Lt wrist XR | lat view | in cast | detector: Siemens.

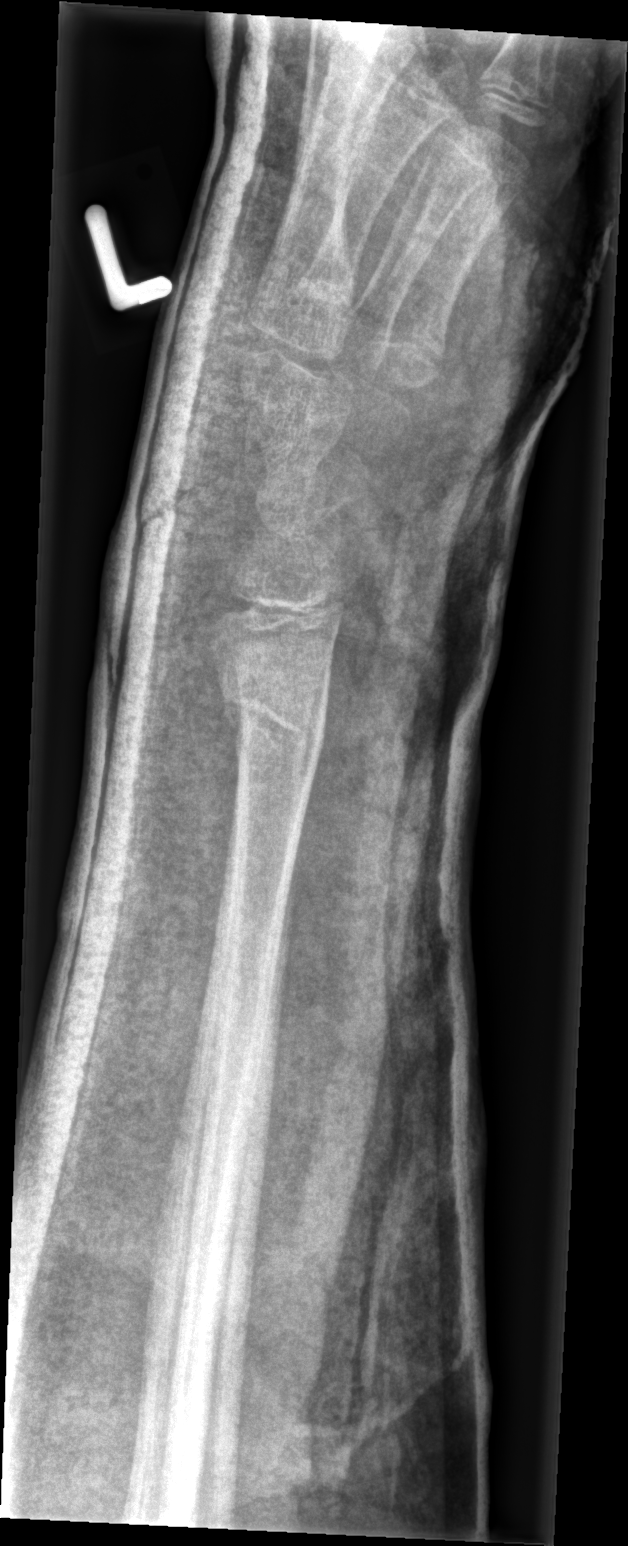

  fracture: 1 @ 209 665 330 778